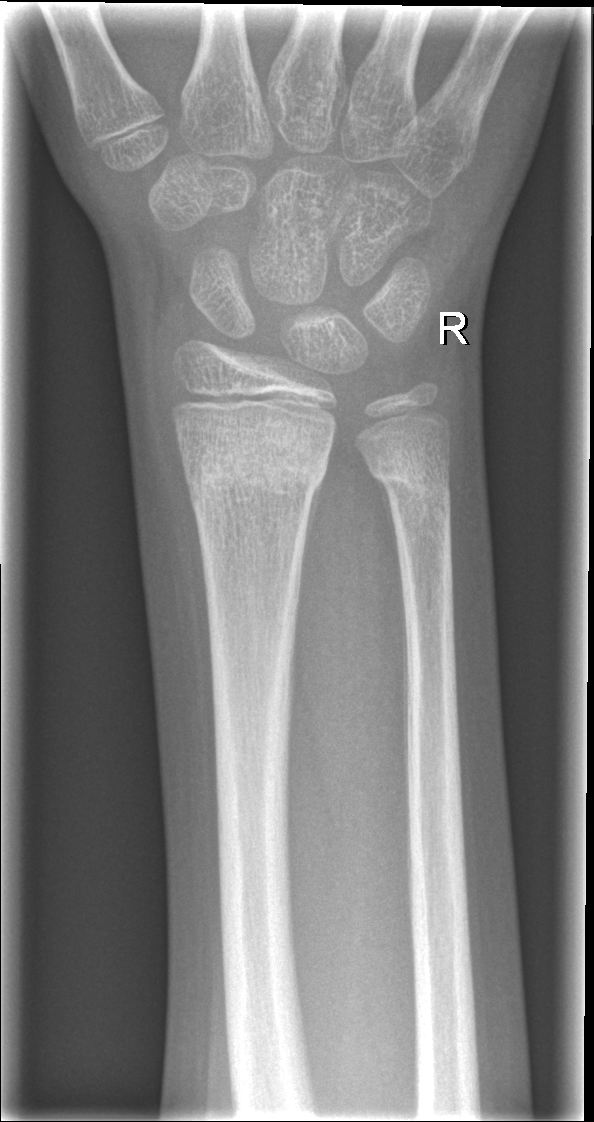

Posteroanterior view; R pediatric wrist radiograph; 10.9y M; subsequent exam
Two periosteal new bone at <299,474>-<326,593>, <374,475>-<402,585>. AO code 23-M/3.1. Decreased bone density (osteopenia). Fracture identified at <179,426>-<330,511>; <365,448>-<455,512>.